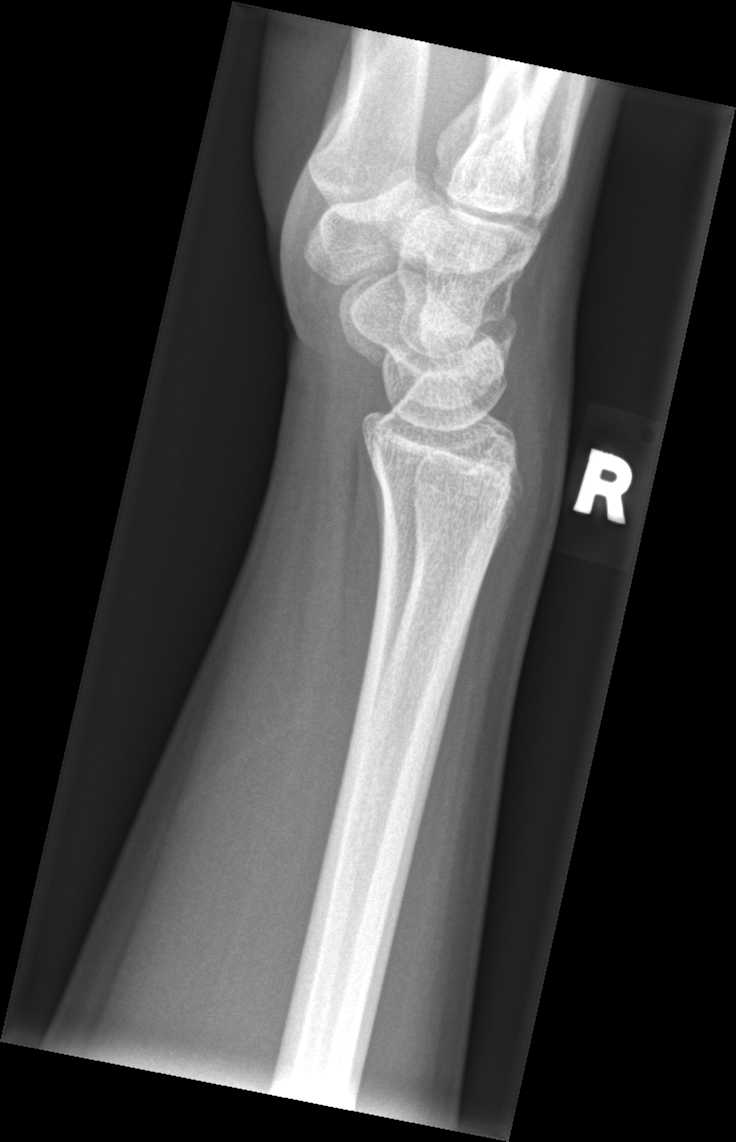
Lateral projection; Rt wrist X-ray; 15.8-year-old female; presentation radiograph; Siemens; 106.0 mm image width —
Fx: none labeled